R wrist XR, PA view, image width 87.7 mm
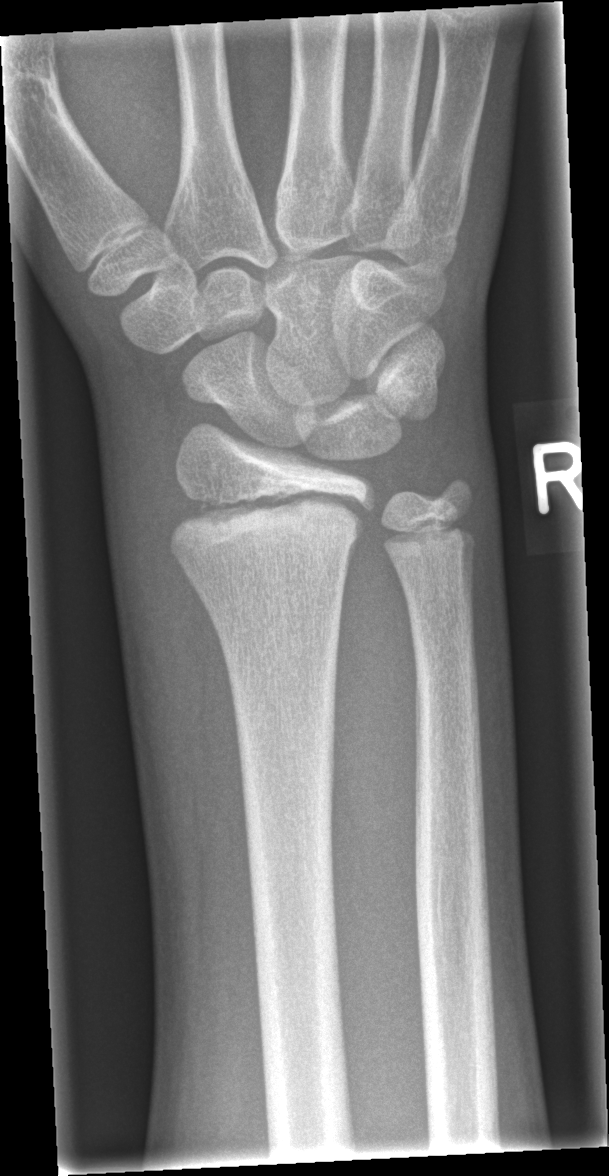

fracture = 1 @ (164, 484, 377, 568)